PA/AP projection | left wrist radiograph | age 5.5 y, girl —
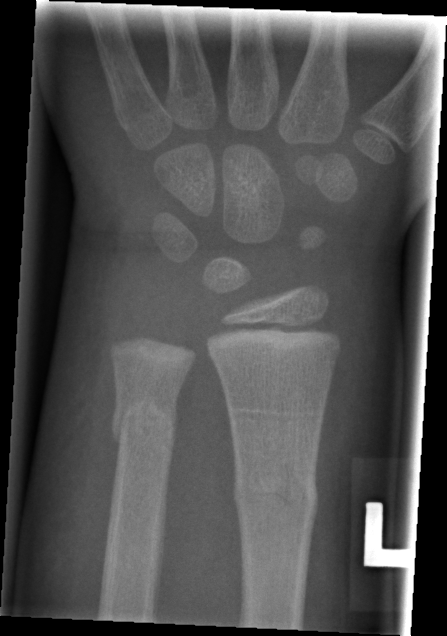

FINDINGS: Bone fracture identified at 229,460,319,527
  108,390,182,462.